Left wrist plain radiograph of the wrist; AP projection:

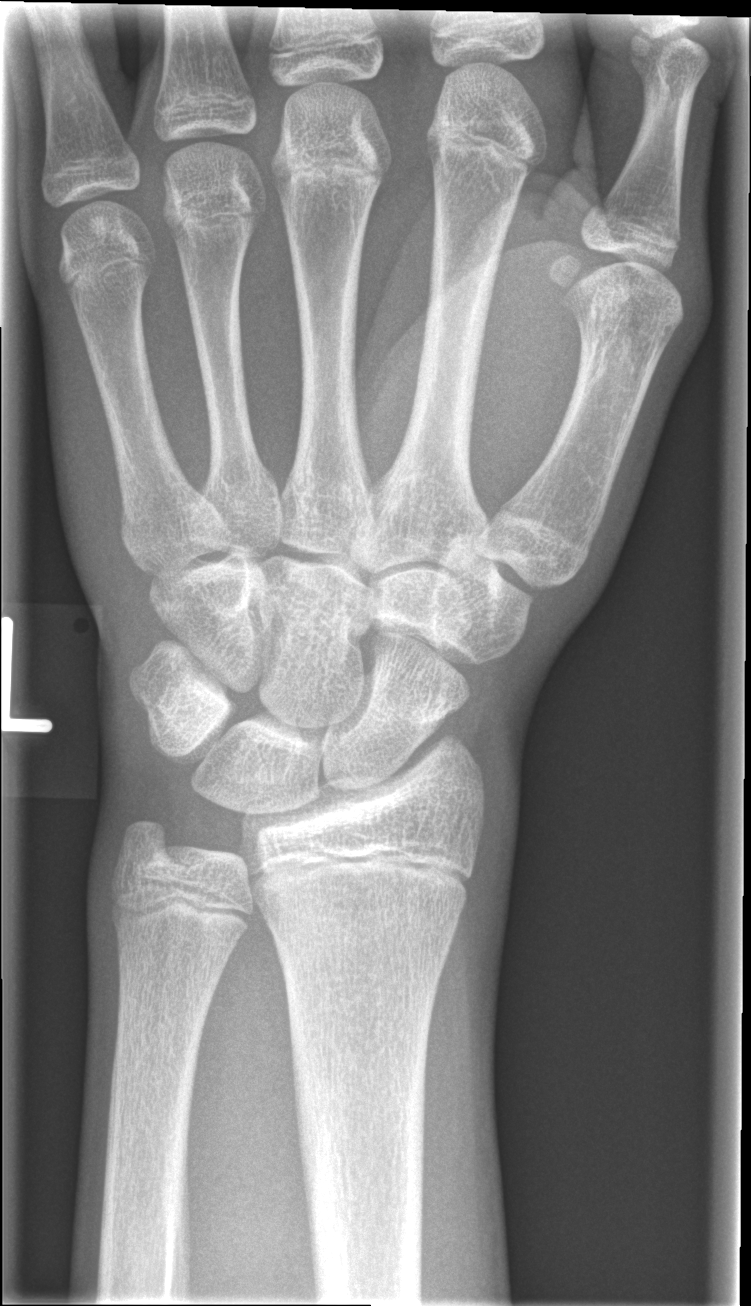
  # coordinates are [x1, y1, x2, y2] in image pixels
  fracture: 1 @ (left=287, top=1036, right=429, bottom=1194)